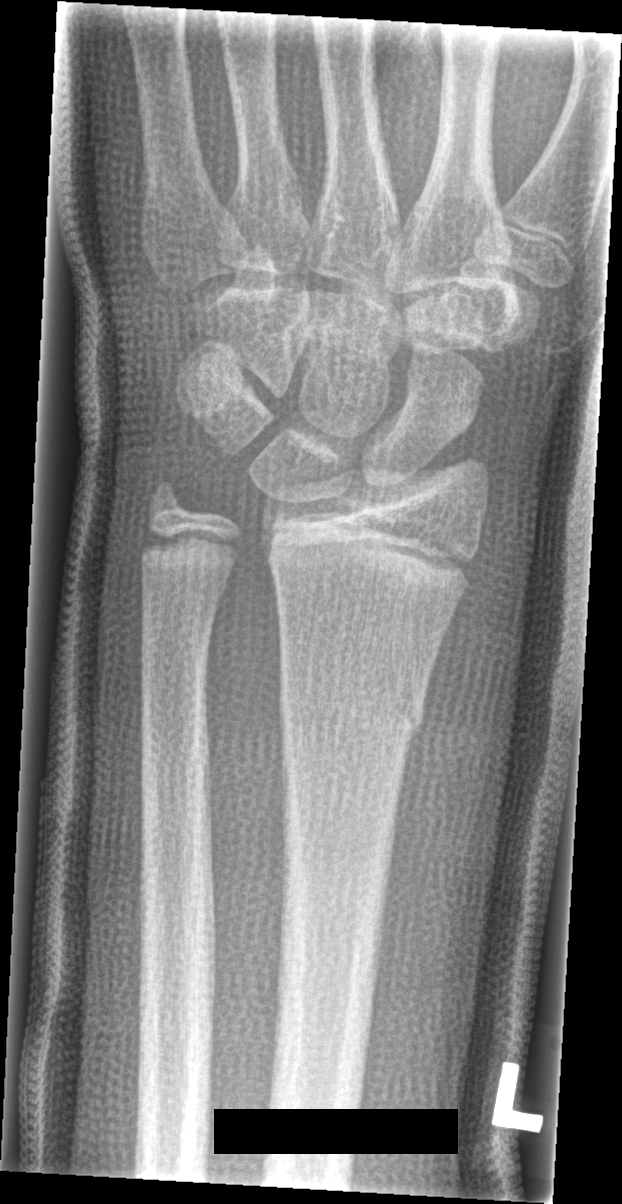 AP view | L wrist radiograph | 14.9y M | cast in situ:
FINDINGS: Fx identified at bbox(275, 650, 429, 748). Fracture classified AO/OTA 23r-M/3.1; 23u-E/1.